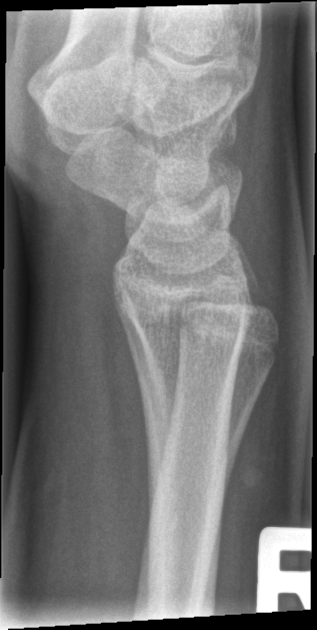 Right wrist radiograph | lat | 13.9y F | index exam | 317x630 —
Q: Is there a fracture?
A: Fx: none